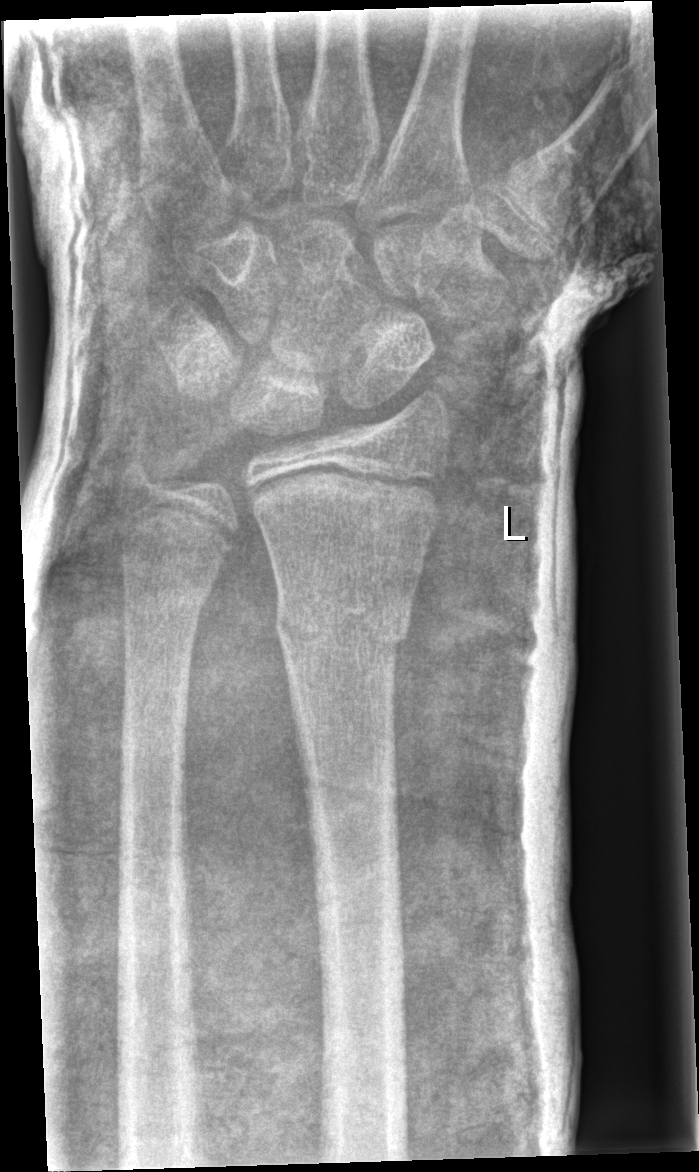

Left wrist XR; posteroanterior; male, 13.2 yo
  fracture: (left=272, top=583, right=417, bottom=662); (left=118, top=565, right=221, bottom=623)